Frontal; left wrist XR; subsequent exam; cast in situ; image width 92.9 mm:
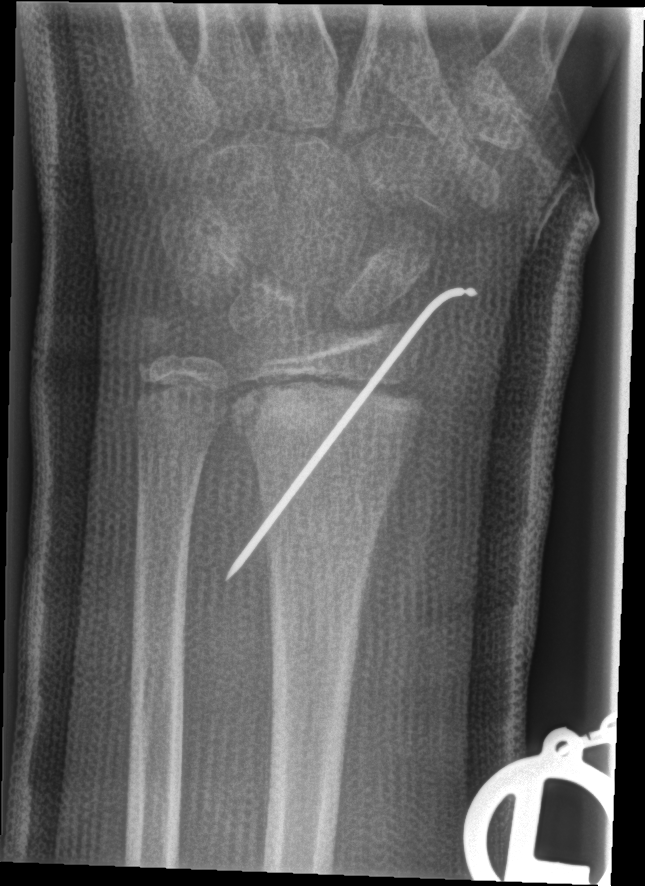
- Fracture identified at [x1=225, y1=377, x2=426, y2=469].
- Hardware identified at [x1=226, y1=284, x2=479, y2=580].